Lat view; Rt plain radiograph of the wrist; 9.5y M; follow-up study; image size 545x978 —
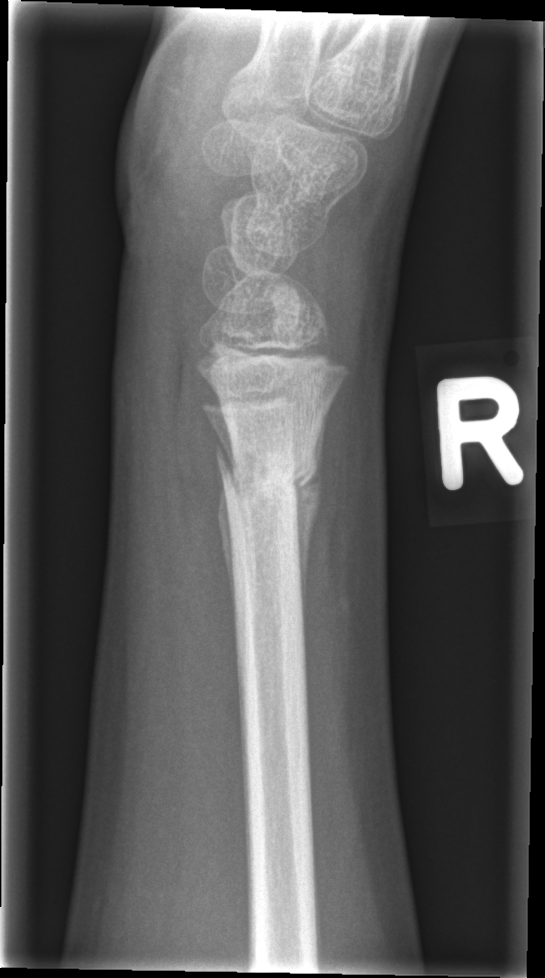
(coordinates are [x1, y1, x2, y2] in image pixels)
AO code: 23r-M/3.1
Fx: 1 @ 213 444 322 504
periosteal new bone: 2 @ 287 402 330 651 | 215 448 235 603